Lateral view; L pediatric wrist radiograph; 14.7y F; index exam

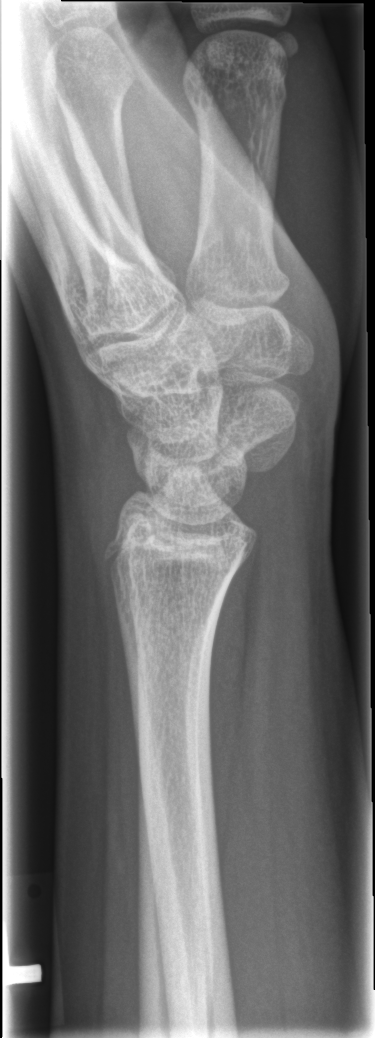
fracture: none labeled